Left wrist radiograph · frontal view · age 10 y, boy · Siemens · image size 686x1278 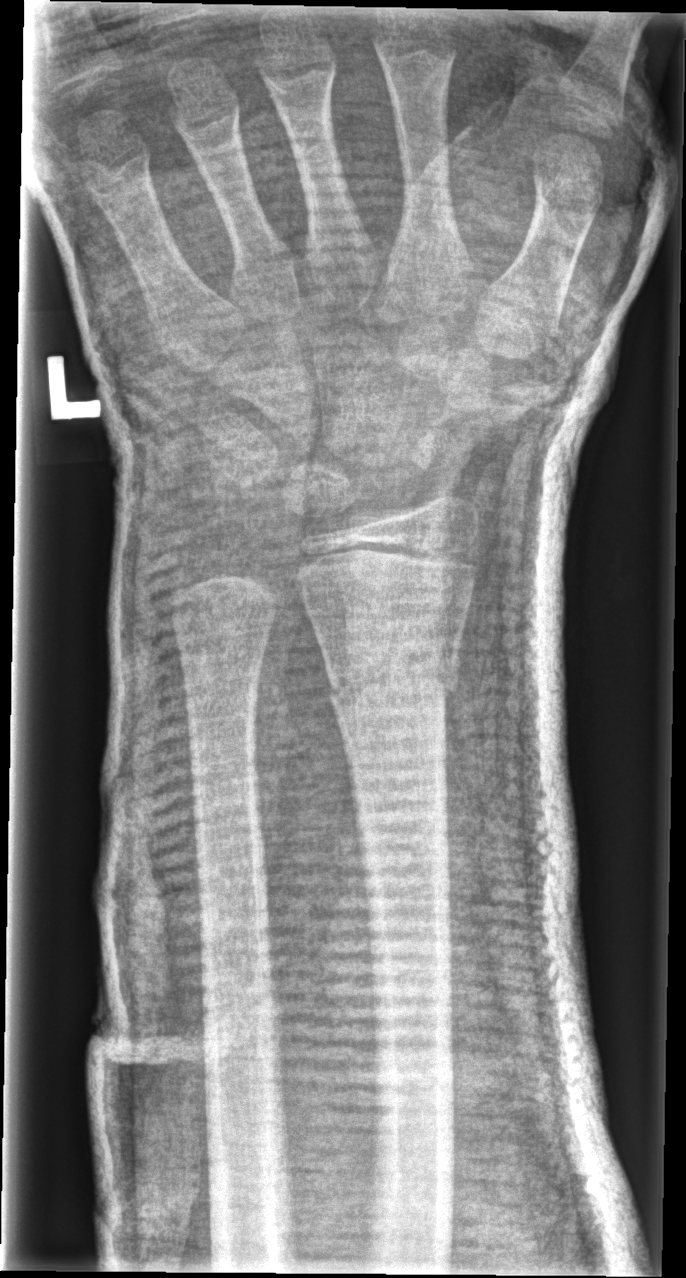
Bone fracture = 1 @ 318 638 463 716
AO classification = 23r-M/3.1